Right pediatric wrist radiograph; PA projection; male, 15.1 yo
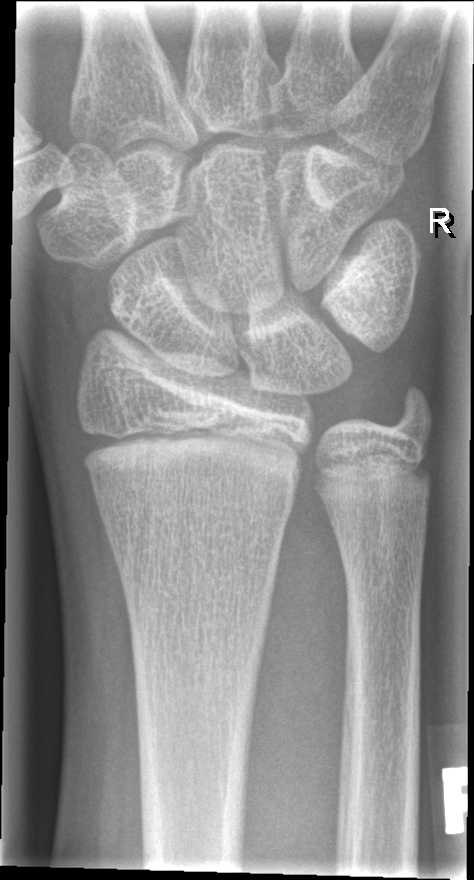

Fx = none labeled